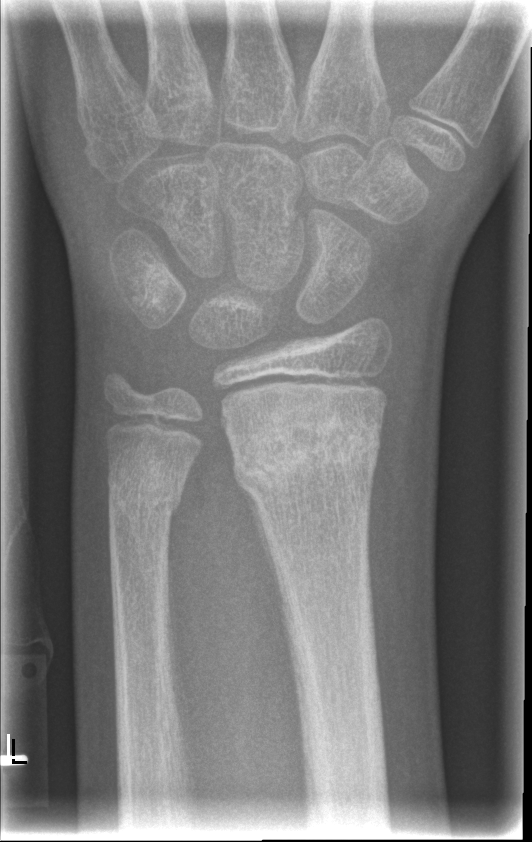 Posteroanterior view | L wrist X-ray | age 11.2 y, male | subsequent exam
* Decreased bone density (osteopenia).
* Two bone fractures at [227, 407, 386, 503], [101, 450, 188, 526].
* Periosteal thickening: [238, 480, 286, 621].